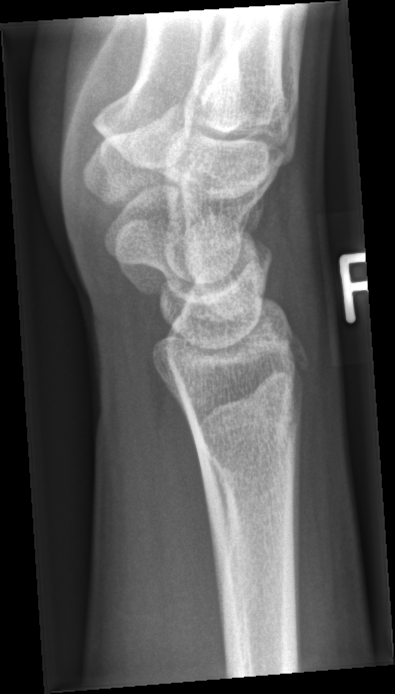

R wrist X-ray | lat view | pediatric patient (female, age 14.5) | index exam —
Bone fracture: none labeled